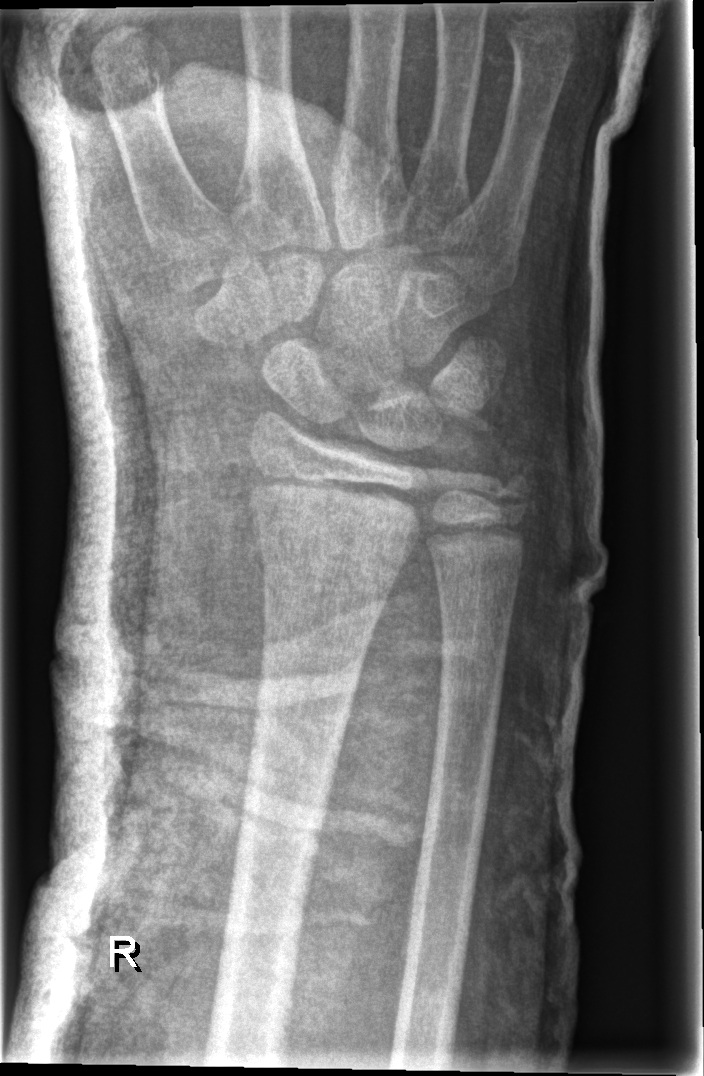

Right wrist plain film; posteroanterior view; female, 9.7 yo; cast present; image size 704x1076.
AO code = 23r-E/2.1; 23u-E/7
Bone fracture = 2 @ (245, 483, 429, 555); (486, 468, 540, 519)